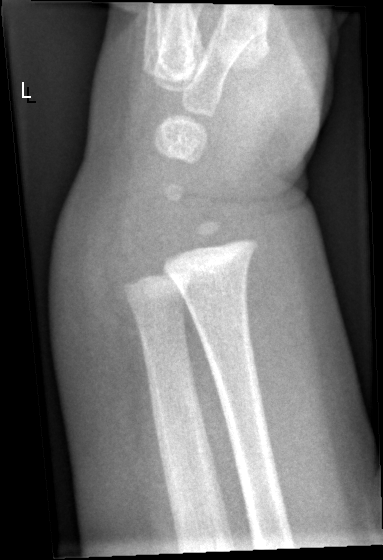
Left wrist plain film; obl view; girl, 1.1 yo —
No fracture annotation.